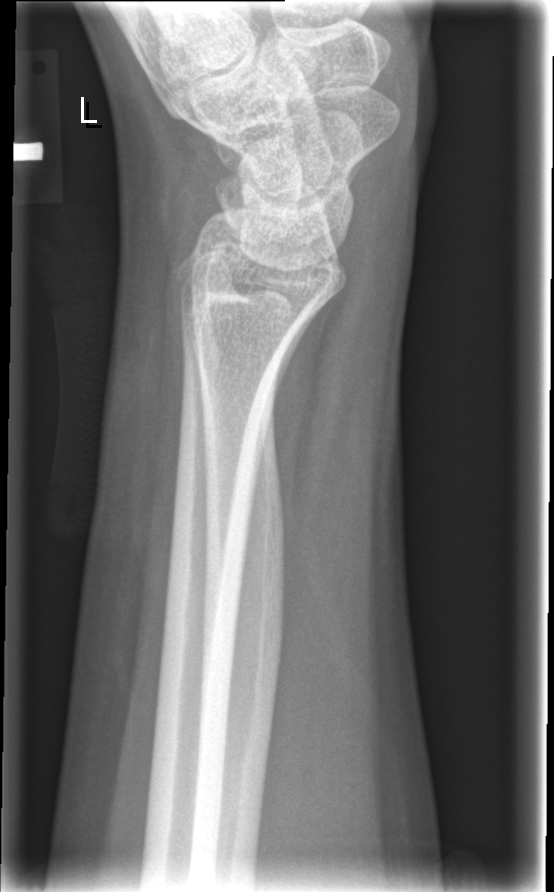
Left wrist radiograph | lateral view | initial study | image width 79.8 mm | 554 x 892 px —
{
  "fracture": "none labeled"
}